Right wrist X-ray, lateral —

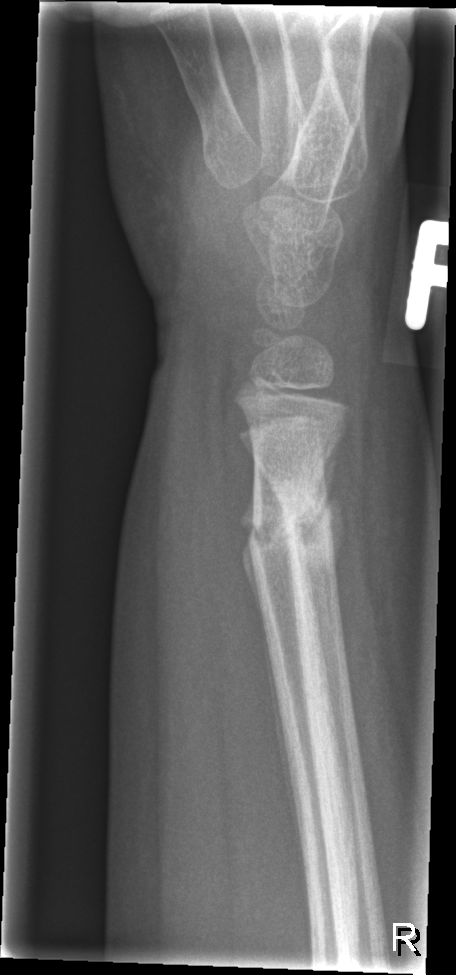

Osteopenia.
Fx identified at (left=238, top=469, right=339, bottom=568).